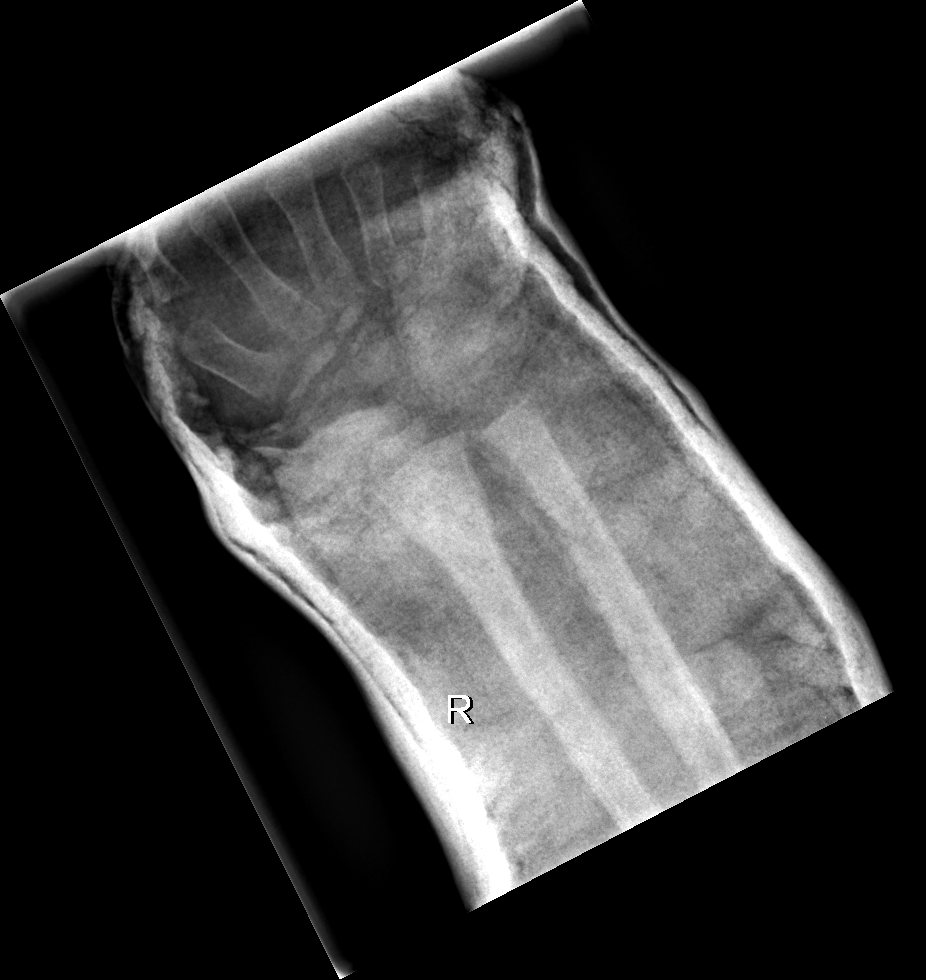 Rt wrist X-ray | AP view | acquired on Siemens | 926 x 980 px.
(bounding boxes in image-pixel xyxy)
fracture: 399 489 498 556
AO classification: 23r-M/3.1